Lat view · left wrist radiograph · 5.5-year-old female · cast in situ — 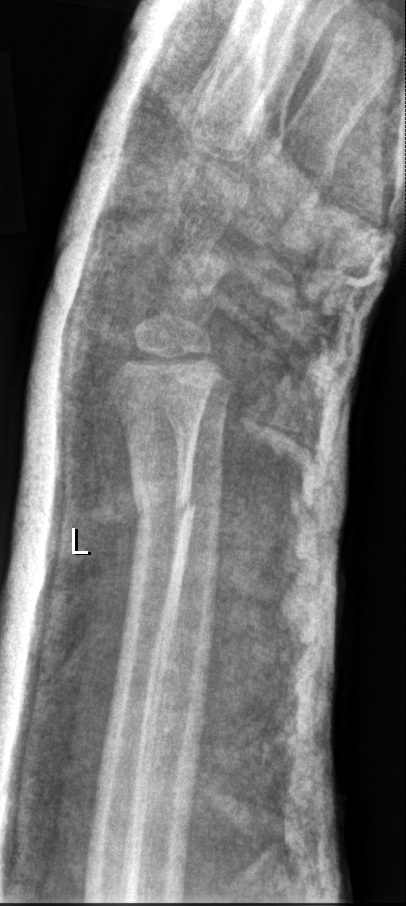

fracture = 2 @ (left=127, top=472, right=199, bottom=532) (left=160, top=395, right=231, bottom=444)
AO classification = 23r-M/3.1; 23u-M/2.1